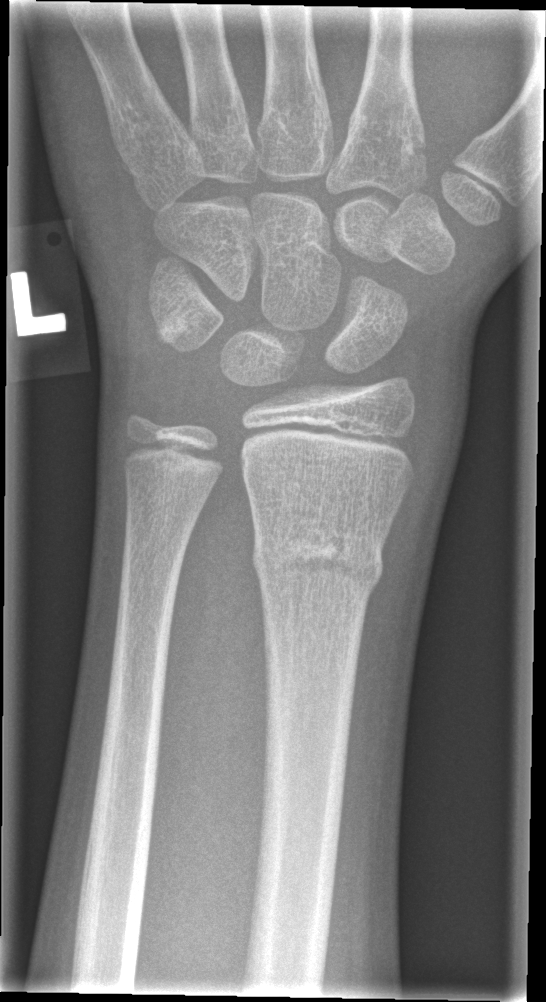
Lt wrist X-ray | PA projection | pediatric patient (male, age 10.9) | Siemens.
Fx: (left=251, top=520, right=387, bottom=600).